Left wrist plain film, lat projection, presentation radiograph

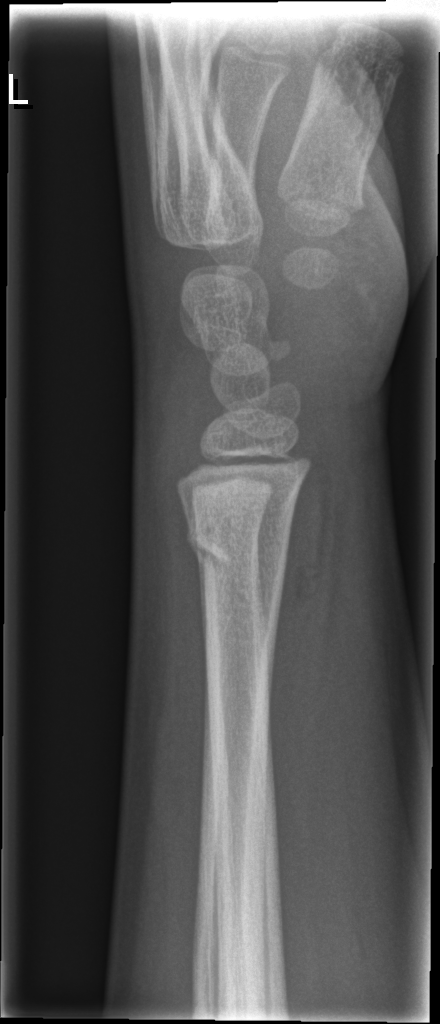
AO/OTA: 23r-M/2.1
fracture: 1 @ (left=181, top=517, right=289, bottom=590)
pronator sign: (left=264, top=421, right=342, bottom=742)